PA view, left pediatric wrist radiograph, male, 16.5 yo, presentation radiograph.

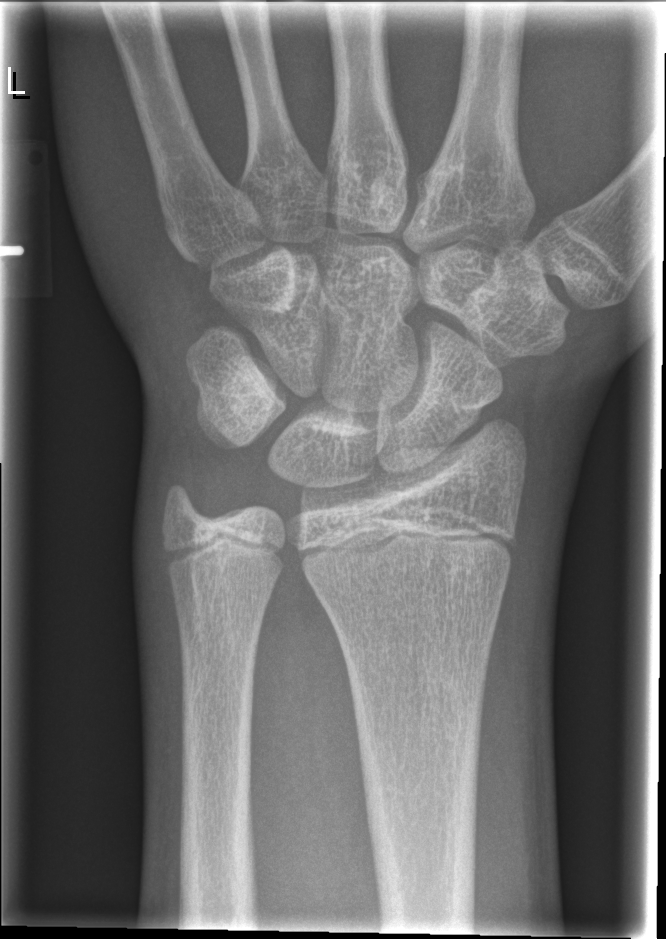
Fracture: none labeled.